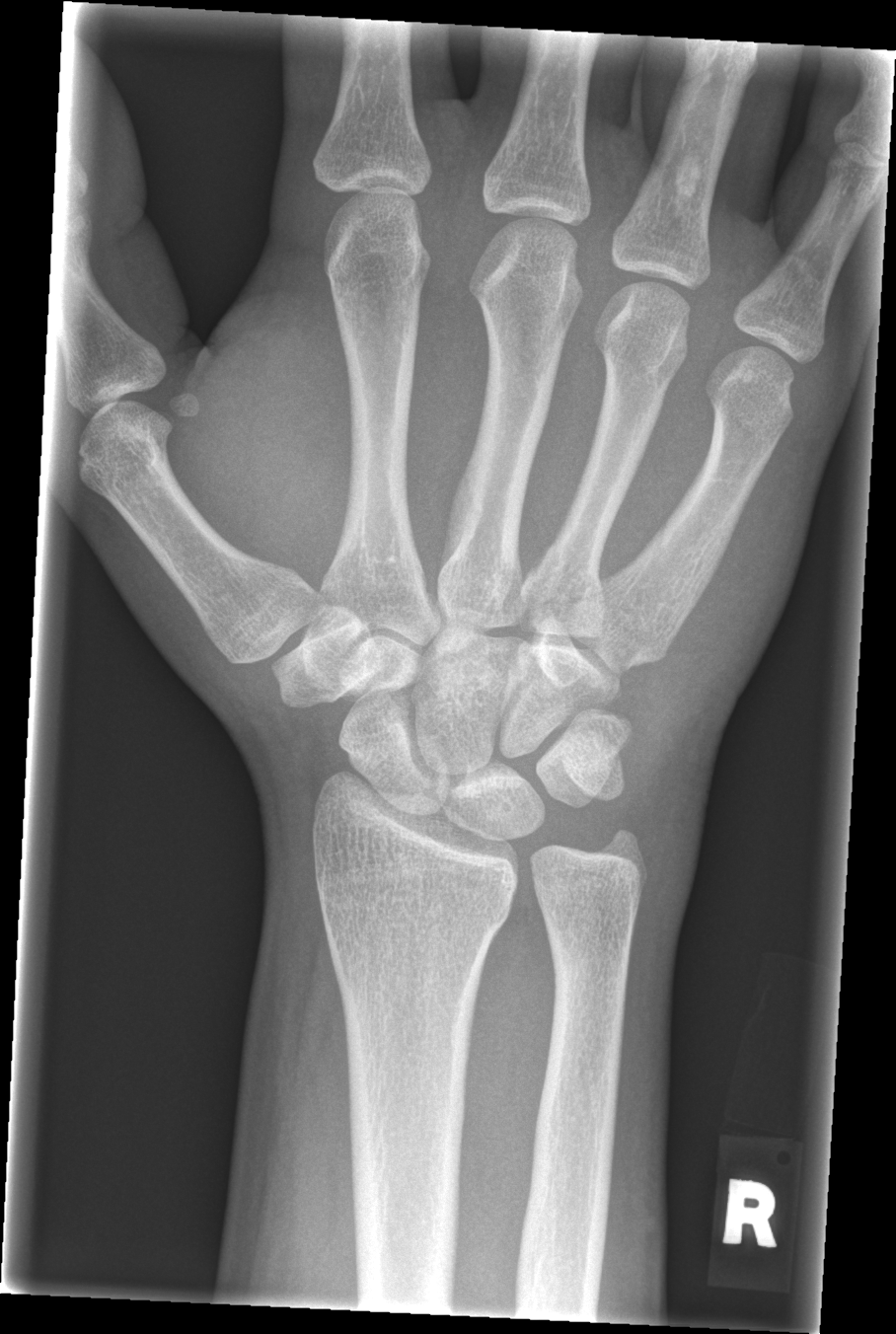
R pediatric wrist radiograph, AP projection, boy, 16.3 yo, index exam, diagnosis uncertain:
No Fx annotated.